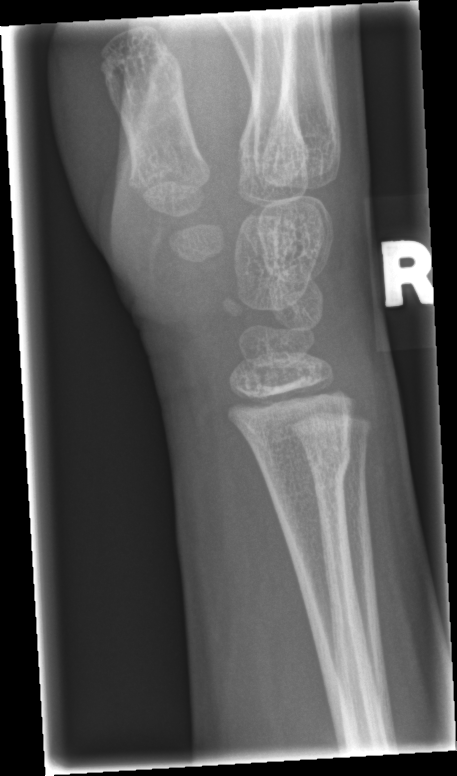
Right wrist plain film · lat projection · 65.8 mm image width · image size 457x776:
- Bounding boxes in image-pixel xyxy.
- Fx: (248, 431, 355, 490).
- AO/OTA classification: 23r-M/2.1.